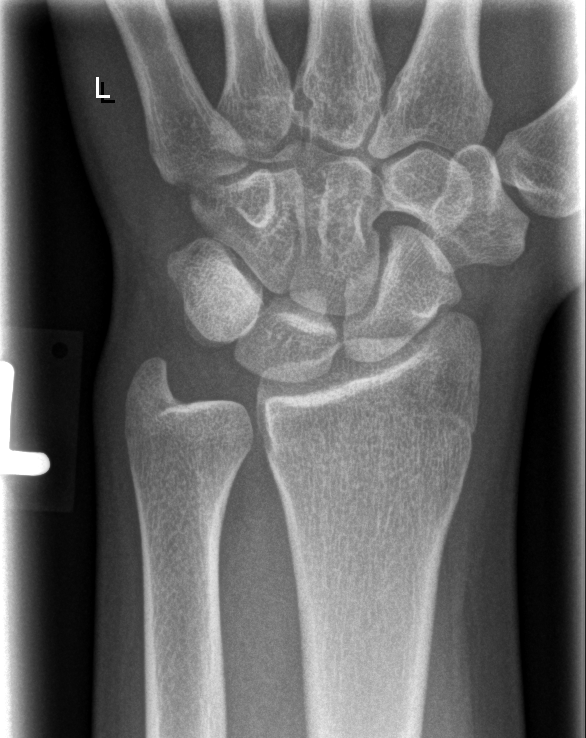

Lt pediatric wrist radiograph, frontal projection, presentation radiograph —
• Fracture: none labeled.